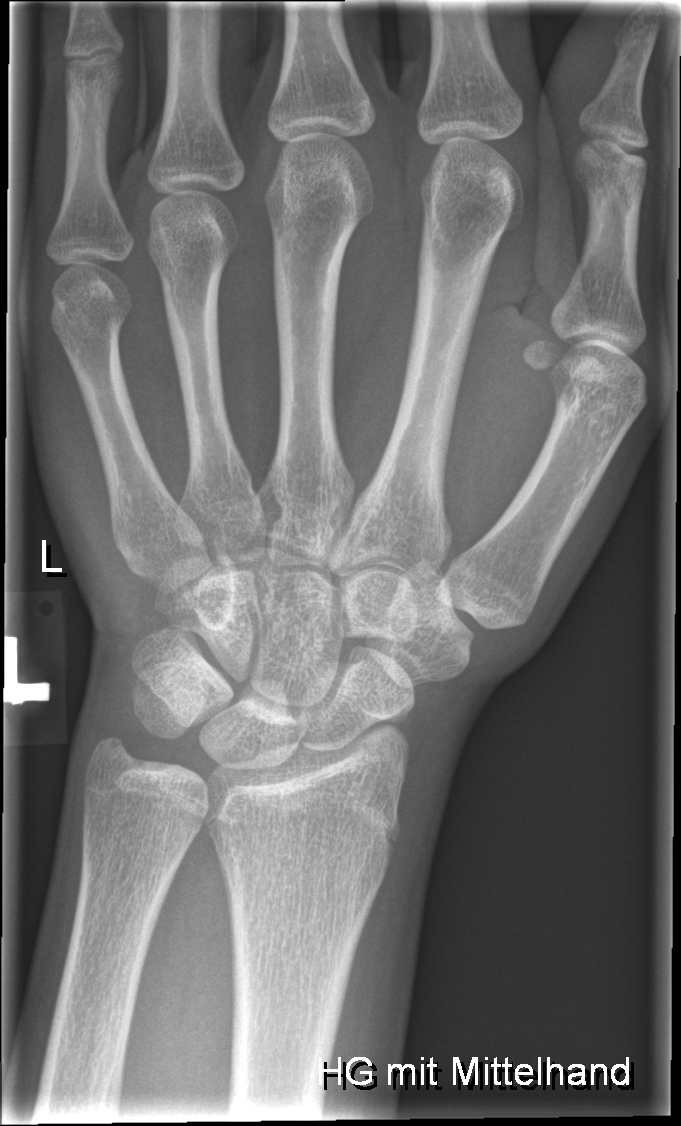
L wrist plain film | frontal | index exam | 681 by 1126 pixels —
Fracture = none labeled